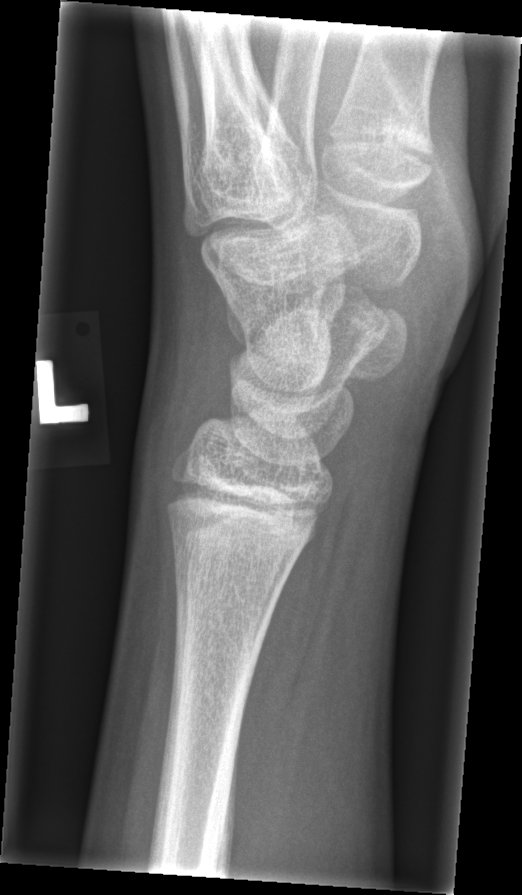

Lat; left wrist radiograph; image width 75.2 mm.
FINDINGS — No fracture bounding box.